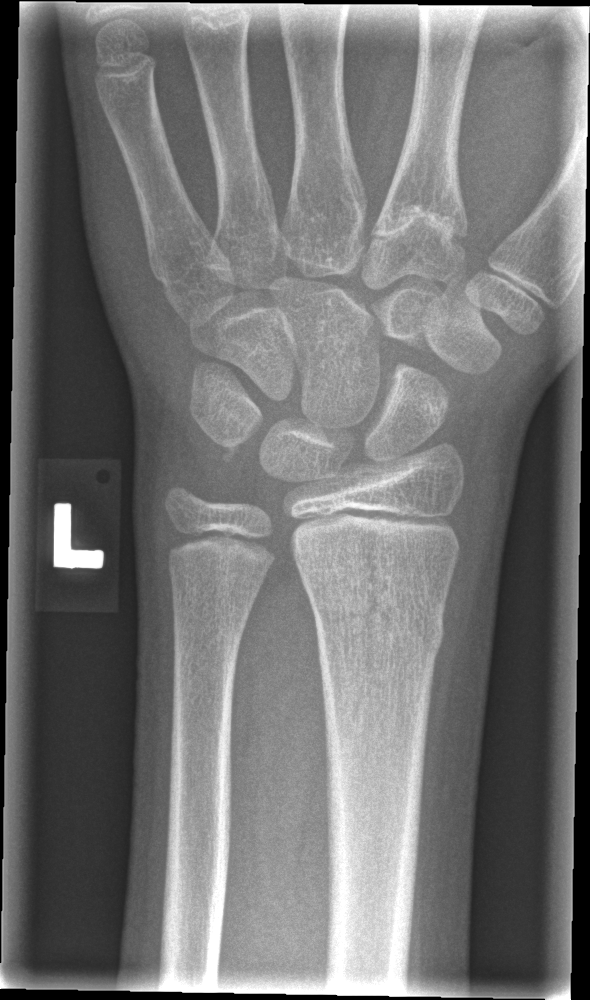
PA/AP | Lt wrist plain film | pediatric patient (boy, age 12.7) | 590 by 1000 pixels —
• Coordinates are [x1, y1, x2, y2] in image pixels.
• Fx identified at [x1=308, y1=568, x2=448, y2=667].